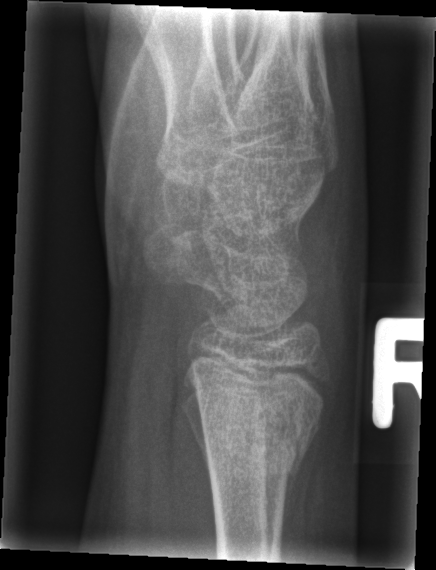
Right pediatric wrist radiograph, lateral projection, age 12.1 y, girl, 436x570 —
Coordinates are [x1, y1, x2, y2] in image pixels.
Bone fracture — [181, 372, 330, 489].